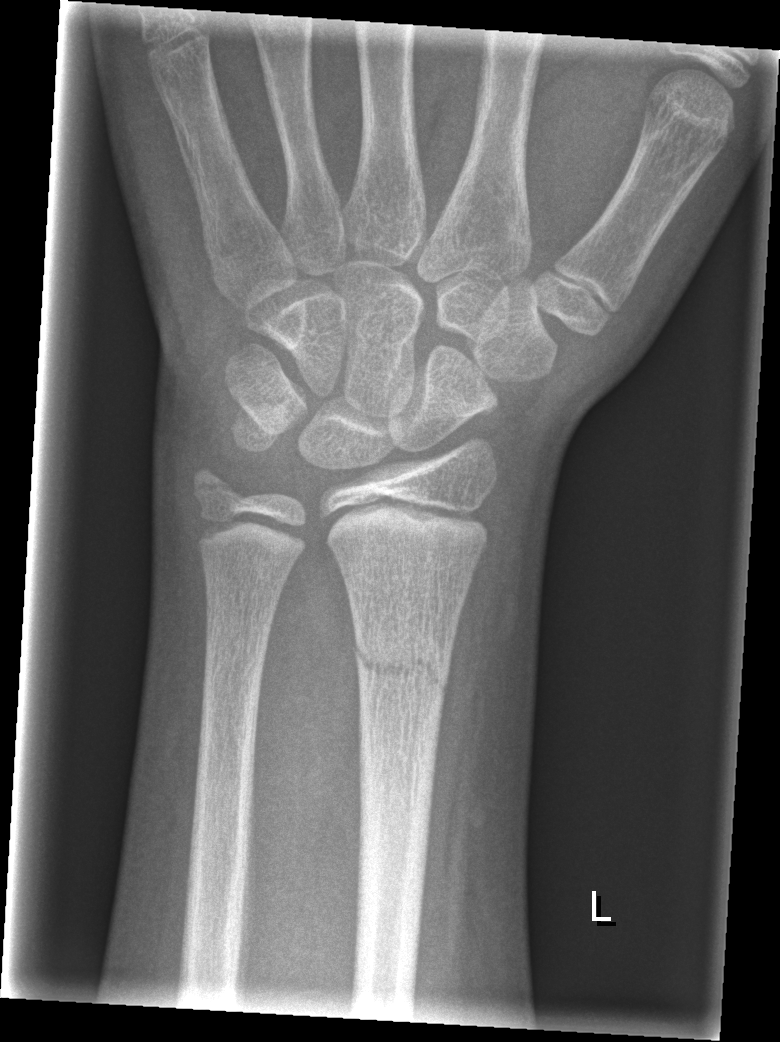

Lt wrist radiograph | PA/AP view | male, 11.1 yo | 780 x 1042 px:
* Coordinates are [x1, y1, x2, y2] in image pixels.
* Fracture identified at bbox(351, 626, 453, 697) bbox(184, 456, 245, 523).